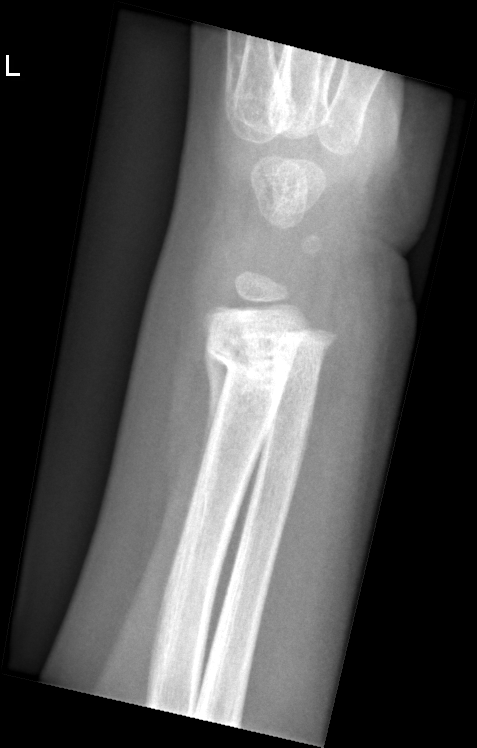 Lateral projection | left wrist plain film | age 2.5 y, girl | Siemens.
AO code 23r-M/3.1; 23u-M/2.1.
Periosteal thickening: 178 329 228 548.
Two Fx at 207 332 298 422 | 268 334 337 383.